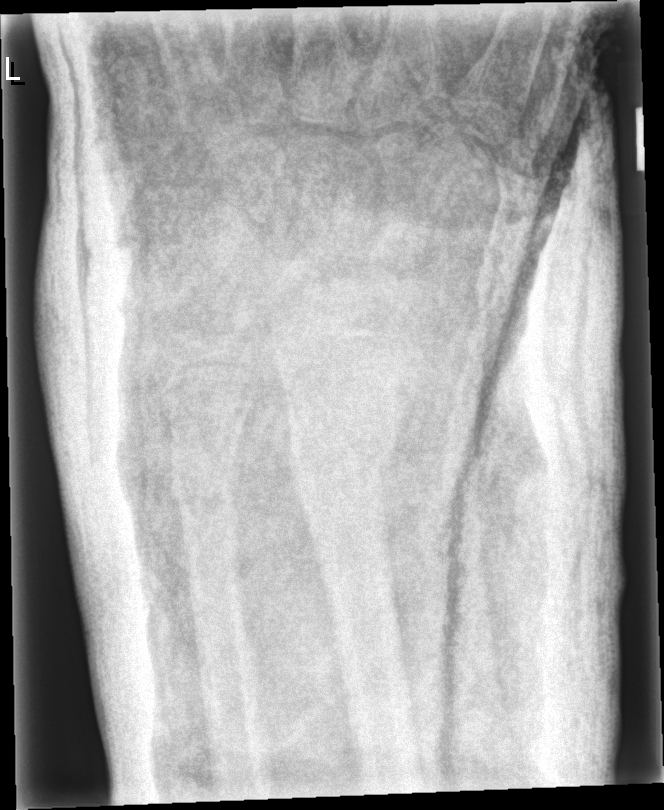
L plain radiograph of the wrist | PA projection | age 8.2 y, girl —
AO/OTA: 23-M/3.1
Fx: (281, 434, 401, 496) (165, 466, 241, 528)